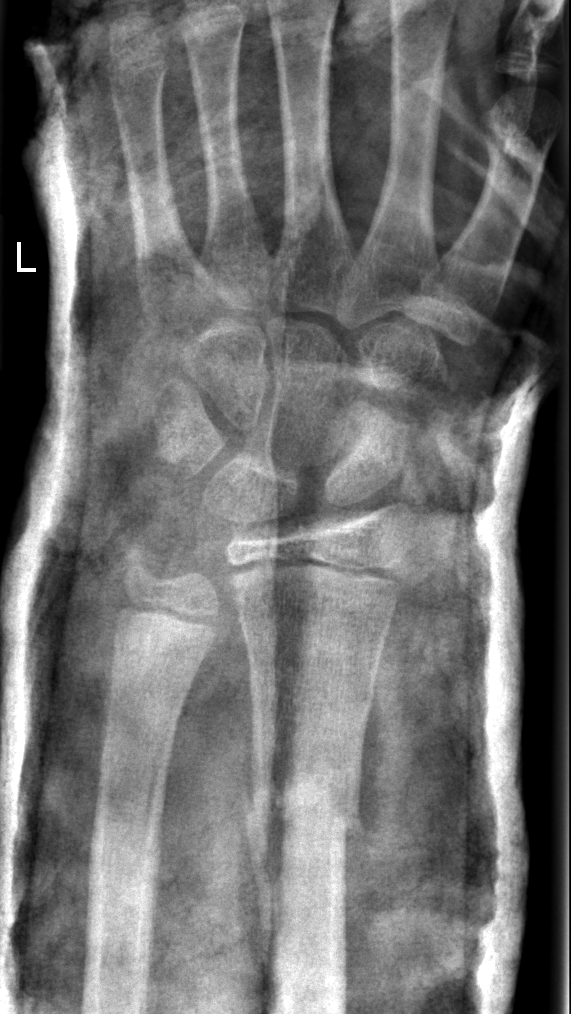 AP view · left wrist X-ray · imaged through cast · image 82.2 mm wide.
• Fracture: (left=241, top=763, right=370, bottom=880) (left=82, top=822, right=171, bottom=896).